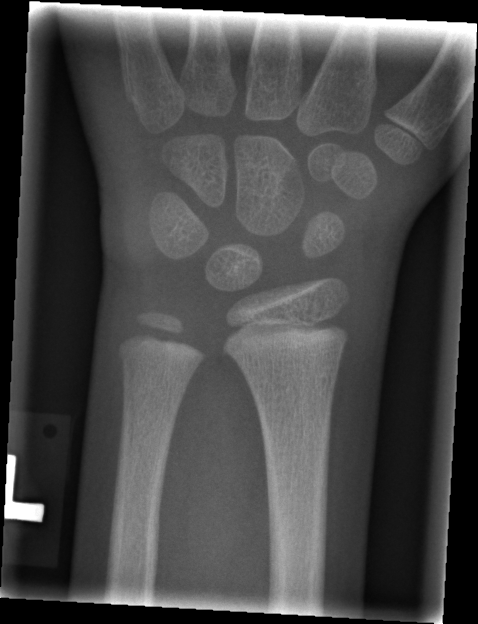
PA/AP, L wrist radiograph, girl, 6 yo —
- No Fx annotated.